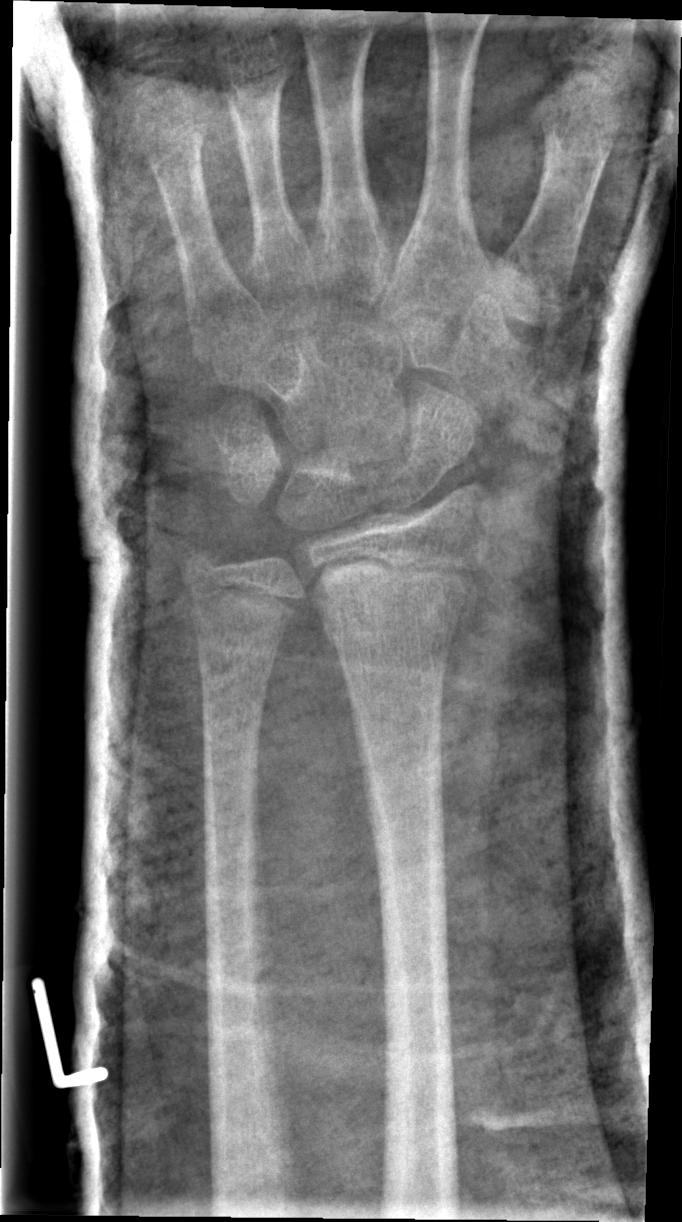
PA projection | Lt wrist plain film | age 11.8 y, girl | in cast | detector: Siemens.
(bounding boxes in image-pixel xyxy)
Q: Is there a fracture?
A: Fracture — bbox(318, 600, 465, 648)
Q: What is the AO/OTA classification?
A: AO/OTA classification: 23r-M/3.1